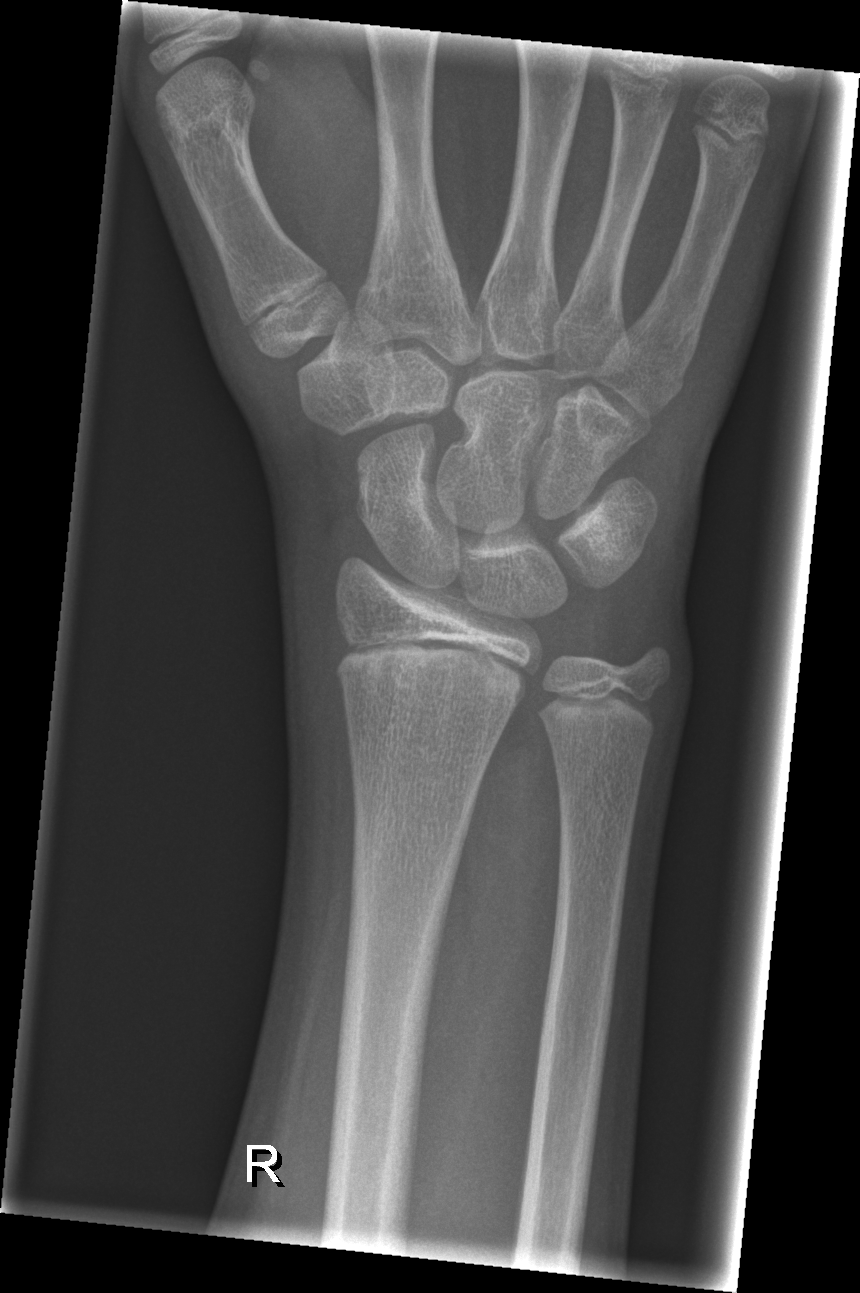

PA projection; right wrist X-ray; 123.8 mm image width
- AO code 23r-M/2.1.
- Fracture present but not clearly seen in this view.